Right wrist X-ray, PA/AP projection, cast in situ, image size 712x1122:

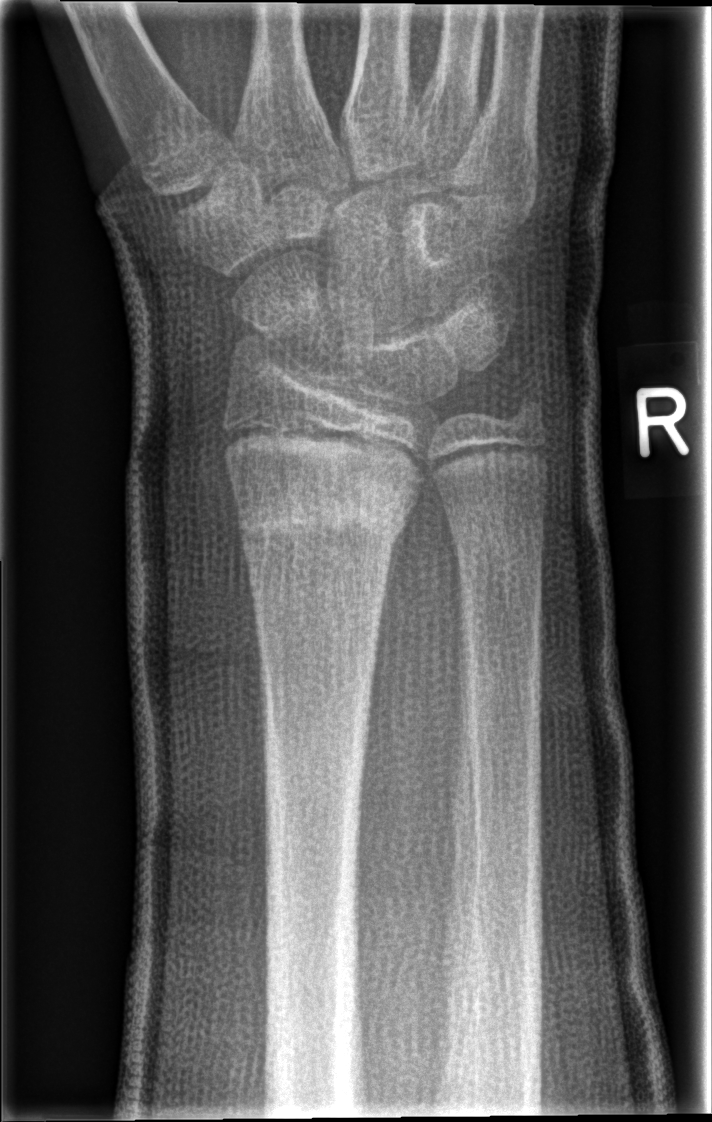 - Pixel coordinates, top-left origin, xyxy.
- Bone fracture: bbox(227, 467, 416, 545).